R plain radiograph of the wrist; lat view; initial study; 52.4 mm image width 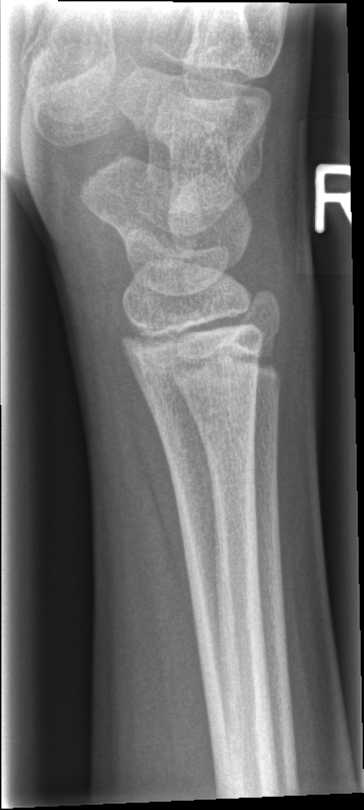

fracture: none labeled